Lateral projection, Lt wrist X-ray, male, 9.1 yo, subsequent exam, cast in situ, Siemens:

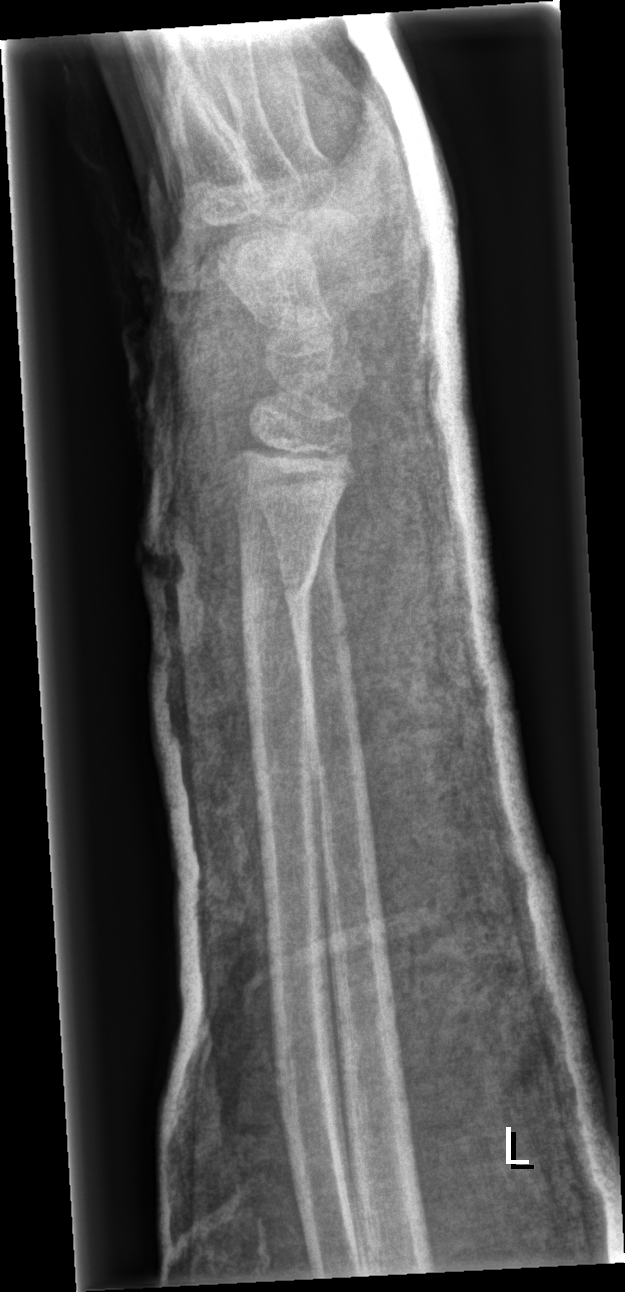
Two fractures at 237,547,321,645 | 273,534,343,604.